Left pediatric wrist radiograph | AP | boy, 11 yo | 646 by 1033 pixels —

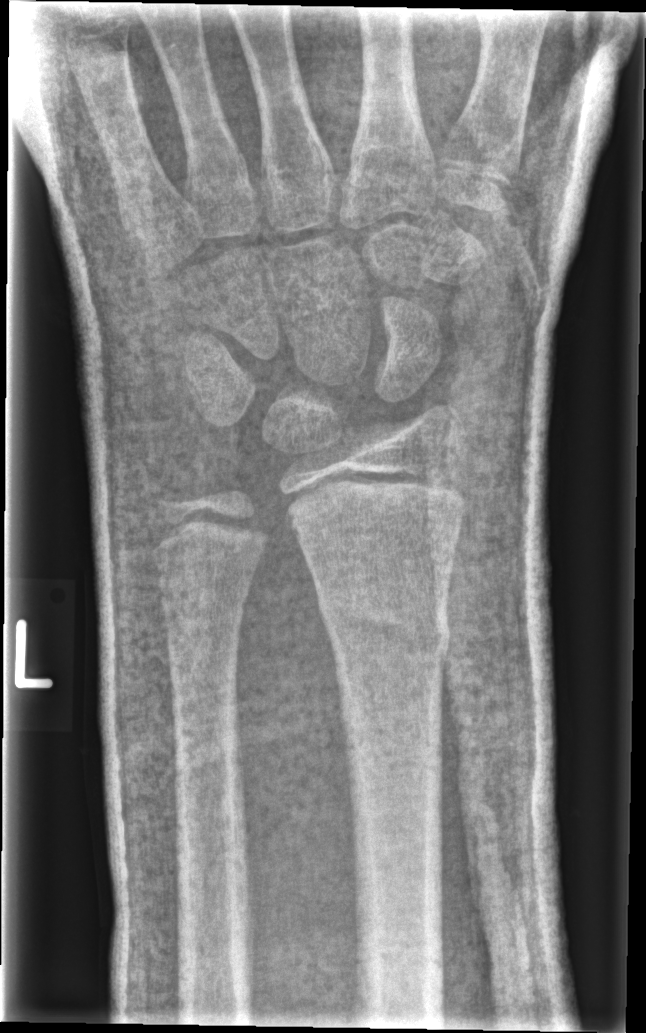

(pixel coordinates, top-left origin, xyxy)
AO classification = 23r-M/2.1; 23u-E/7
Bone fracture = 1 @ (left=316, top=582, right=455, bottom=661)